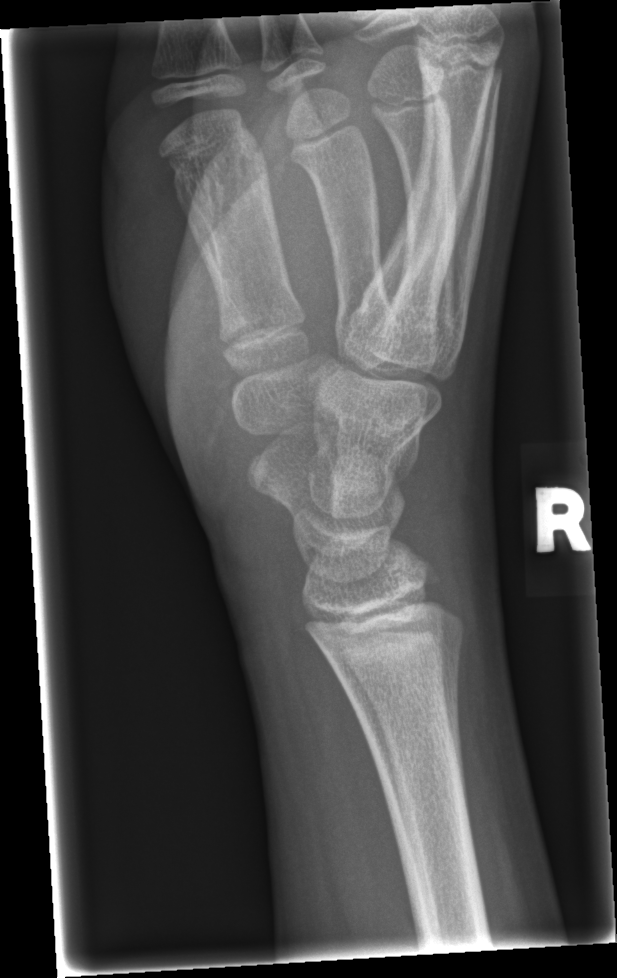
Lateral view | right wrist X-ray —
{"fracture": "none labeled"}